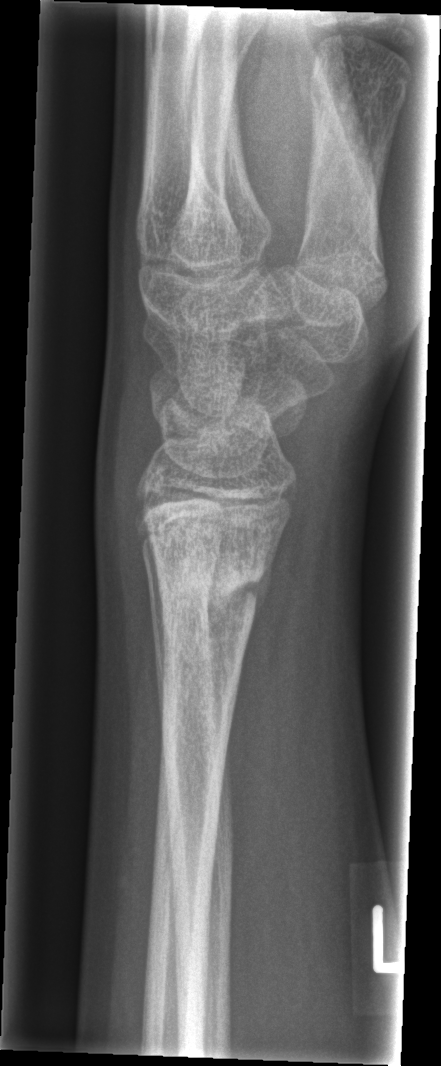
Left plain radiograph of the wrist | lat | 13.3y F | follow-up study | 441x1066.
{
  "osteopenia": "present",
  "ao": "23r-M/3.1; 23u-M/2.1; 23u-E/7",
  "periostealreaction": "249,521,284,633",
  "fracture": "142,509,282,637"
}